Lat view; R wrist radiograph 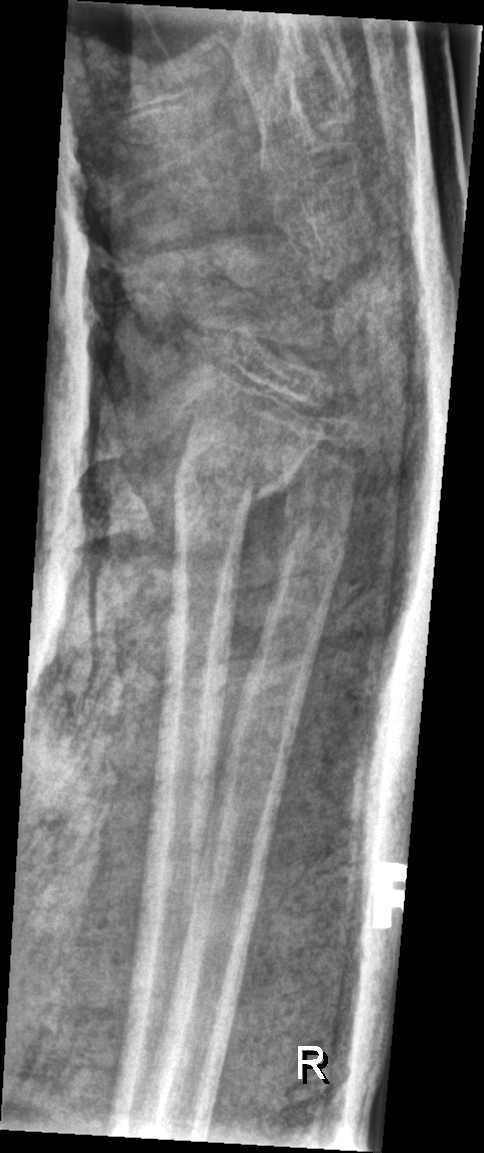 FINDINGS — Two bone fractures at (left=169, top=443, right=287, bottom=521); (left=272, top=501, right=354, bottom=579).